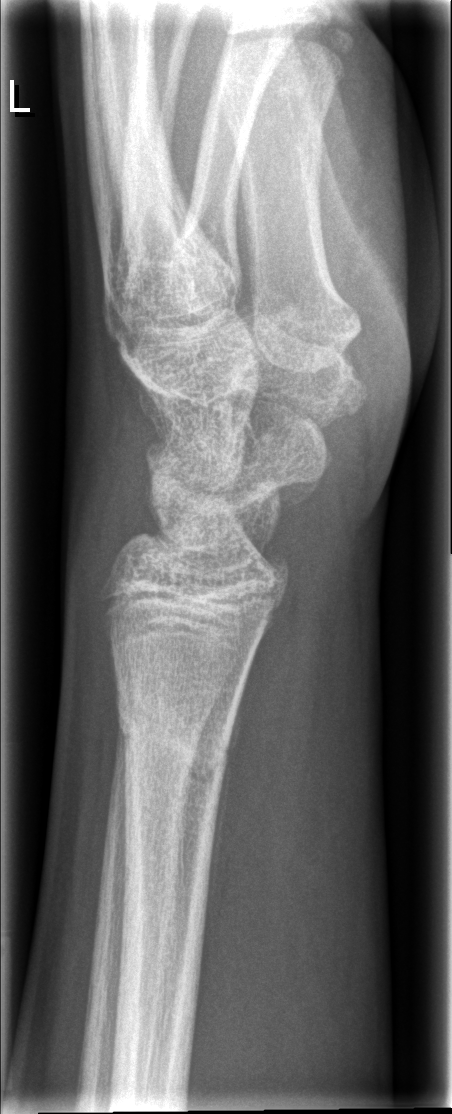

Lat · L plain radiograph of the wrist · boy, 16.4 yo · follow-up.
  periostealreaction: 1 @ <203,676>-<246,930>
  fracture: <110,686>-<243,811>